Posteroanterior view · left wrist XR · follow-up study · cast in situ
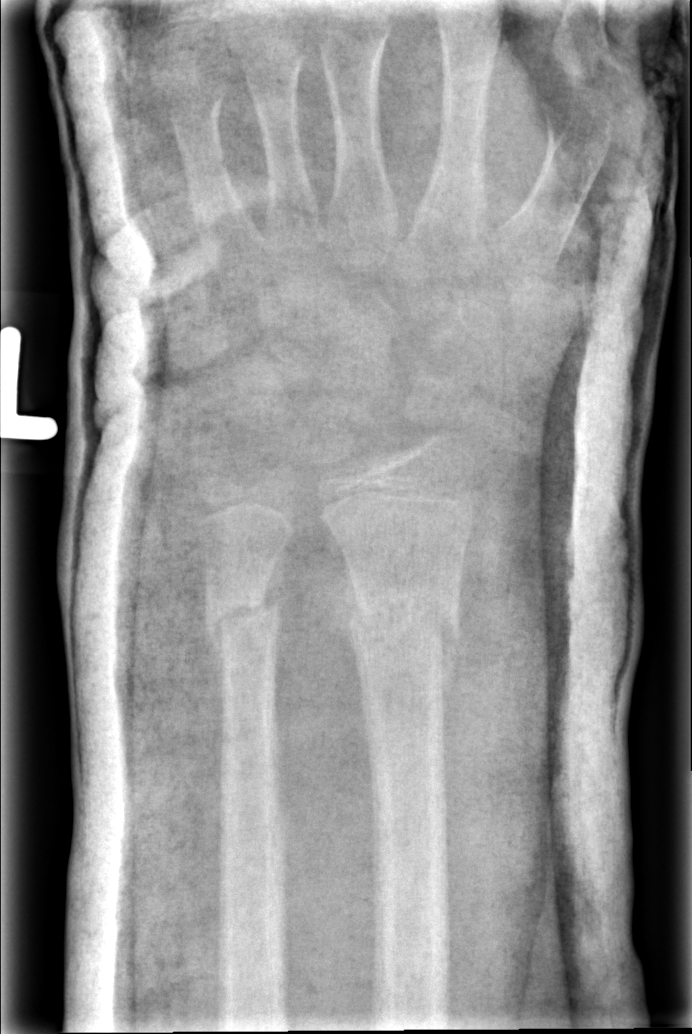 Bounding boxes in image-pixel xyxy. Fx — [x1=338, y1=578, x2=465, y2=649]; [x1=199, y1=582, x2=287, y2=652].